Frontal, right wrist pediatric wrist radiograph, 10.1-year-old boy, cast present. 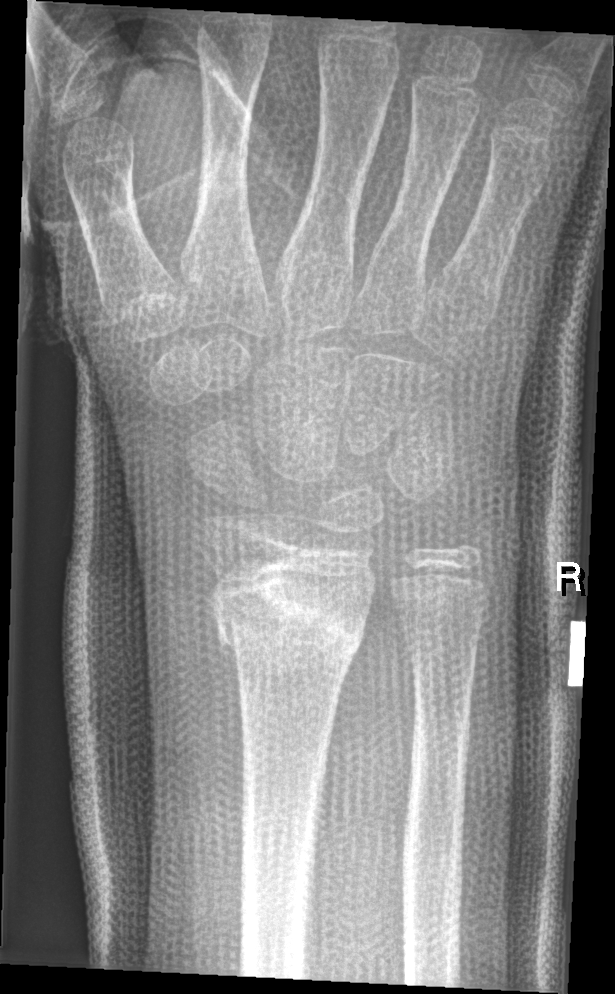
(bounding boxes in image-pixel xyxy)
Bone fracture: 1 @ 208,564,371,674